Lt wrist XR; lat view; 8.8y F; cast in situ; image 58.2 mm wide
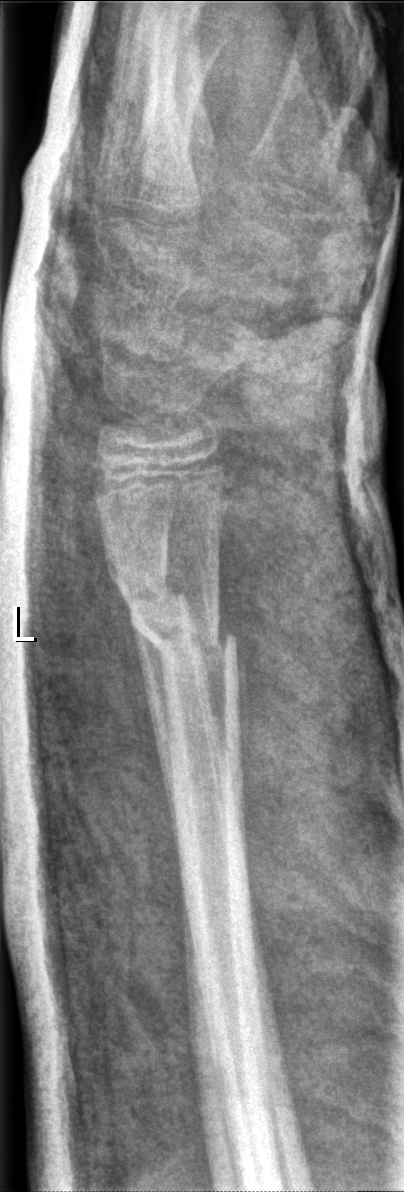
Fx: (left=120, top=574, right=242, bottom=669)
AO classification: 23-M/3.1